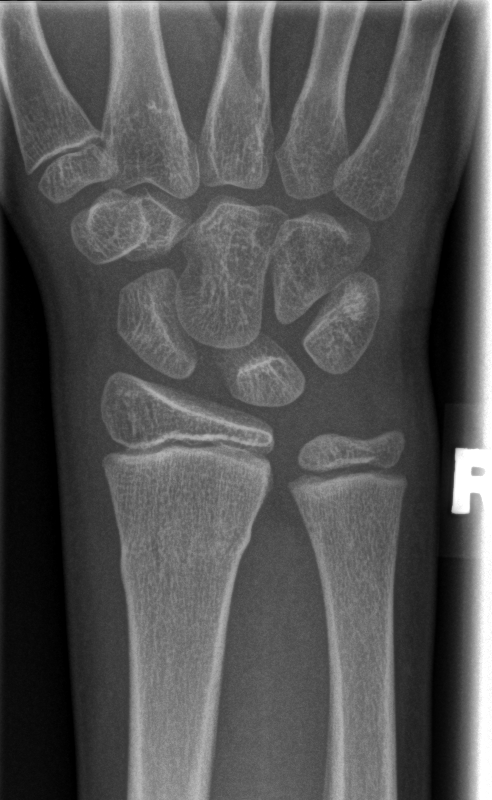
Right wrist X-ray; PA/AP; pediatric patient (male, age 12.2).
{"_coords": "boxes as x1,y1,x2,y2 (top-left / bottom-right, pixel units)", "fracture": "115,521,254,593"}